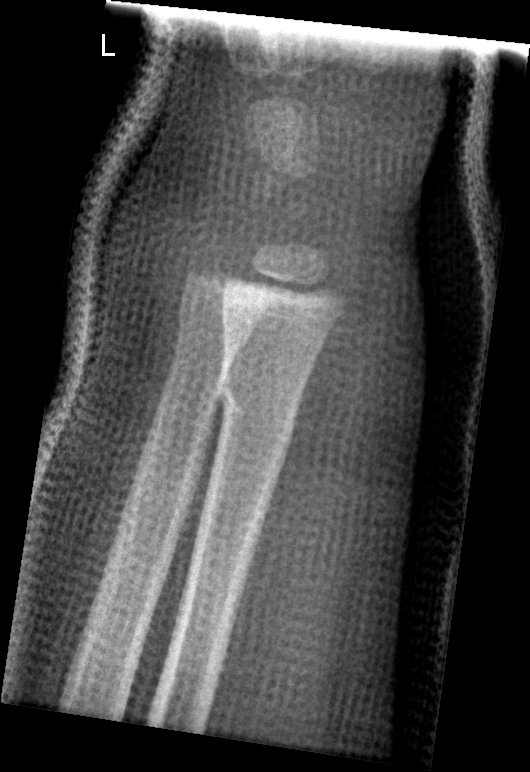 Lat view | left wrist plain film | follow-up study
{"_coords": "bounding boxes in image-pixel xyxy", "fracture": "[x1=217, y1=365, x2=297, y2=463], [x1=170, y1=297, x2=260, y2=358]"}